Left pediatric wrist radiograph | PA/AP view | 11.5-year-old female | 582 by 996 pixels:
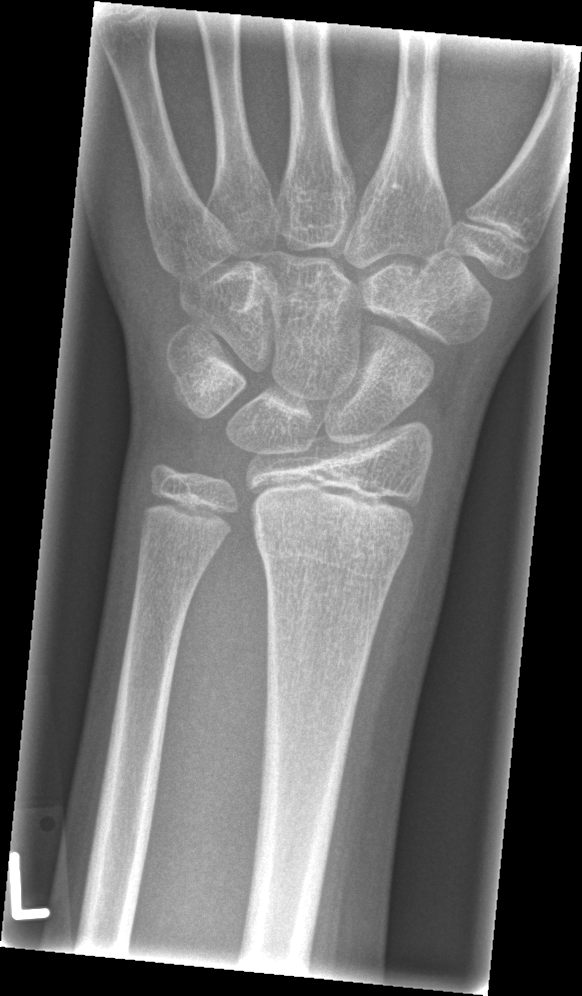 • Fracture identified at <251,508>-<415,591>.